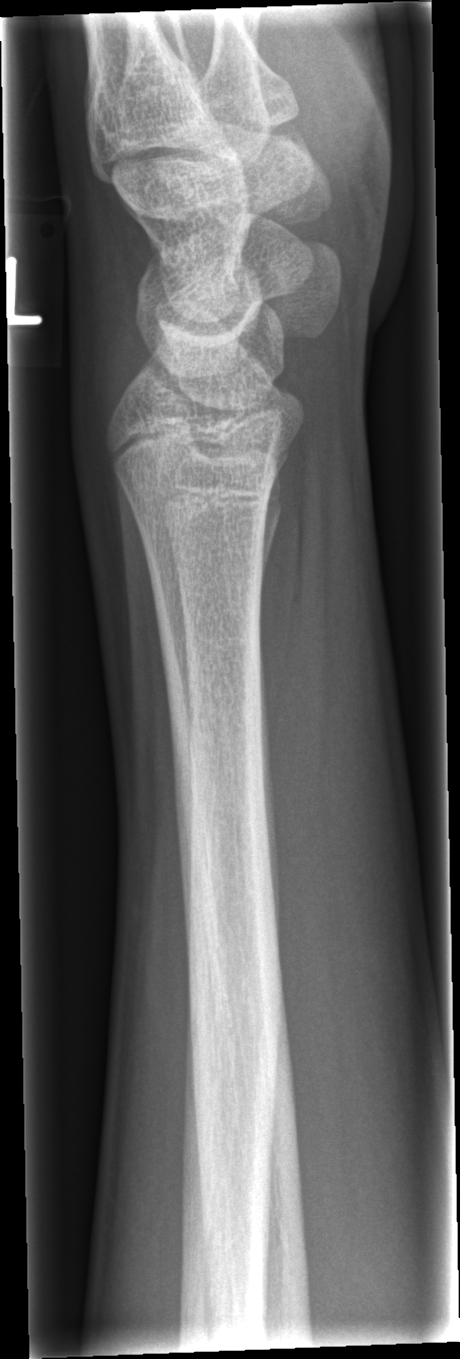

Lateral; L wrist XR; 15.8y M; acquired on Siemens:
{
  "fracture": "none labeled"
}